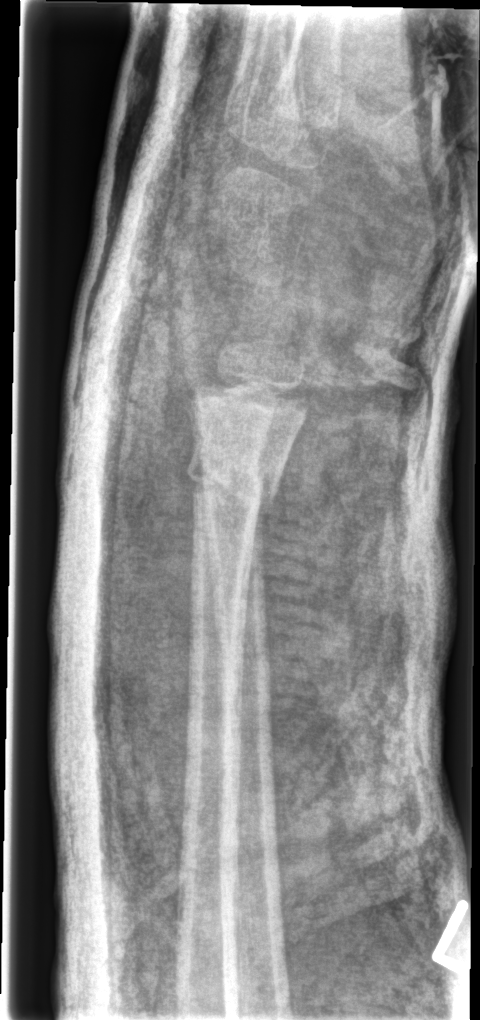
Left wrist XR; lat view; age 7 y, male; cast in situ
(pixel coordinates, top-left origin, xyxy)
Q: AO code?
A: Fracture classified AO/OTA 23r-M/3.1; 23u-M/2.1
Q: Any fracture seen?
A: Fracture identified at [x1=183, y1=436, x2=282, y2=515]